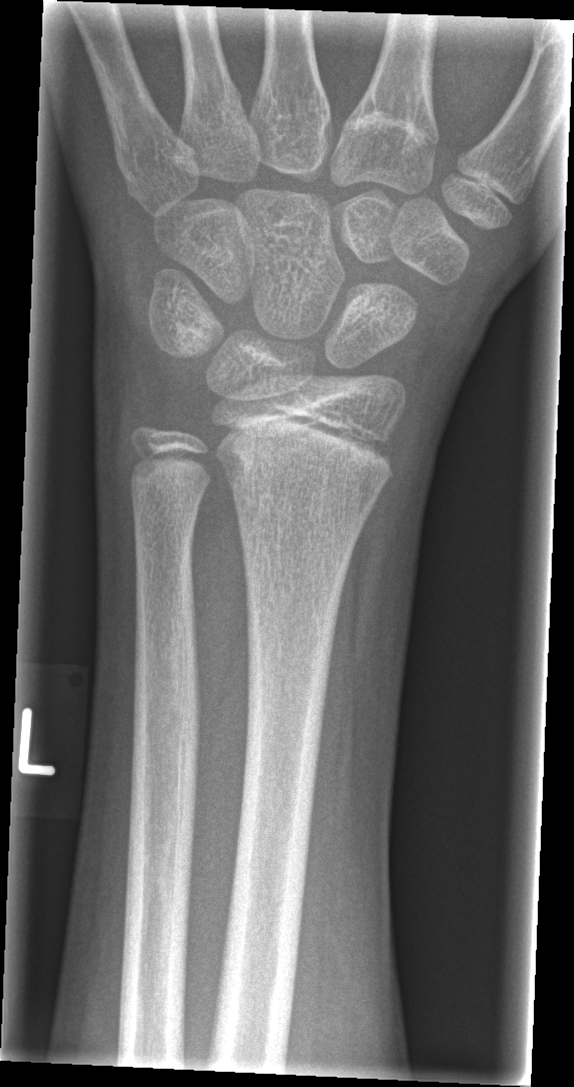 AP · L plain radiograph of the wrist · age 11.2 y, male · findings marked uncertain by the reading radiologist.
No Fx annotated.